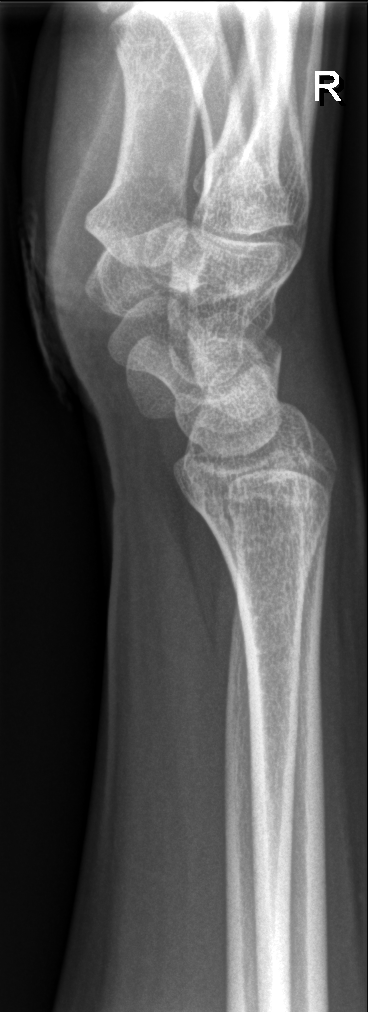 Right wrist plain film | lat view | 15.7-year-old girl.
Q: Is there a fracture?
A: No fracture bounding box